Left wrist X-ray; lat view; pediatric patient (girl, age 11.7); cast in situ; image width 82.2 mm. 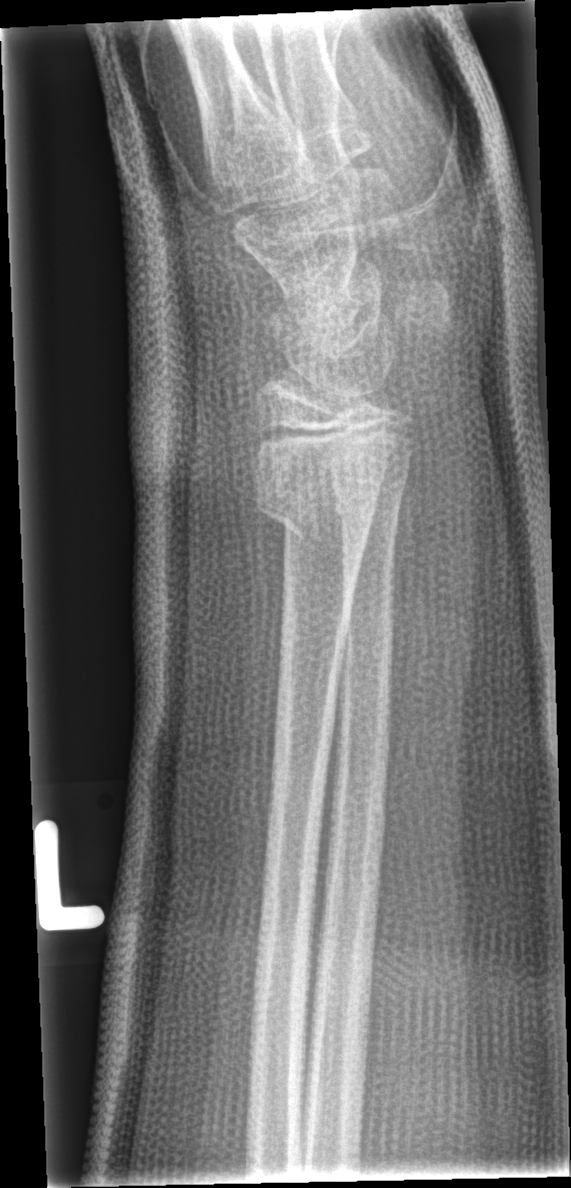

Findings: Fracture classified AO/OTA 23-M/2.1. Two fractures at (left=250, top=478, right=382, bottom=554), (left=325, top=460, right=410, bottom=520).